Lt wrist plain film | AP | acquired on Siemens | 572 by 816 pixels: 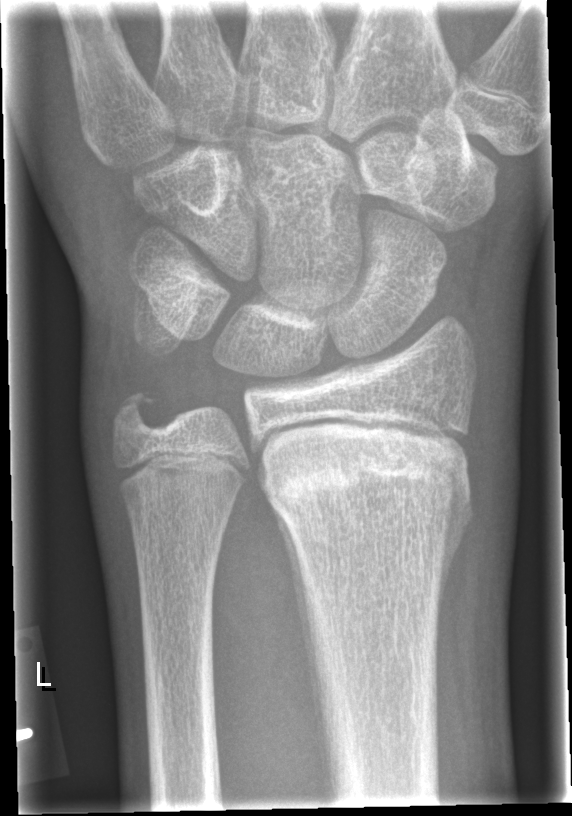

periosteal reaction: [x1=263, y1=485, x2=338, y2=791]; [x1=431, y1=465, x2=476, y2=645]
Fx: [x1=259, y1=439, x2=475, y2=540], [x1=104, y1=383, x2=164, y2=440]